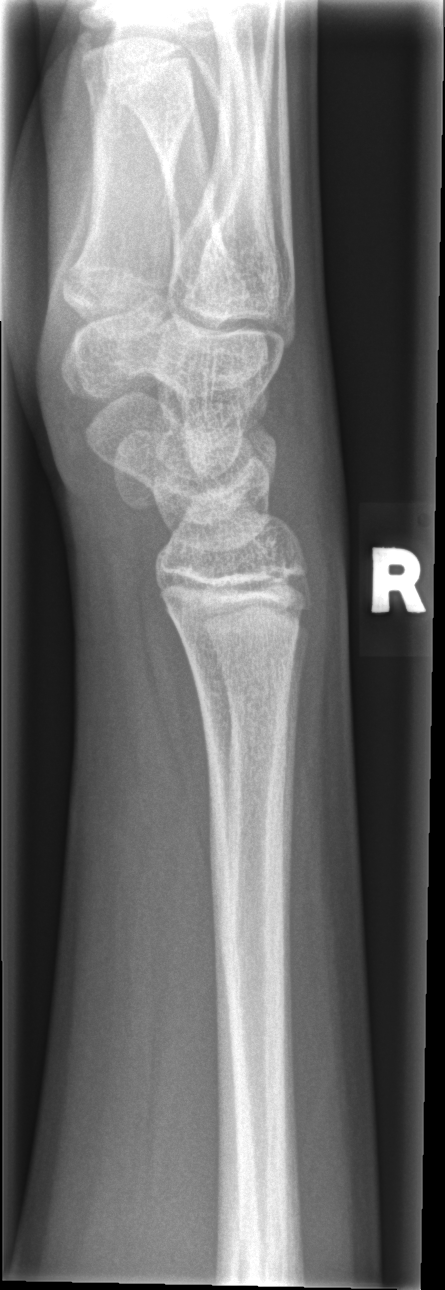
R wrist X-ray, lateral, age 11.9 y, girl, acquired on Siemens —
No fracture labeled.